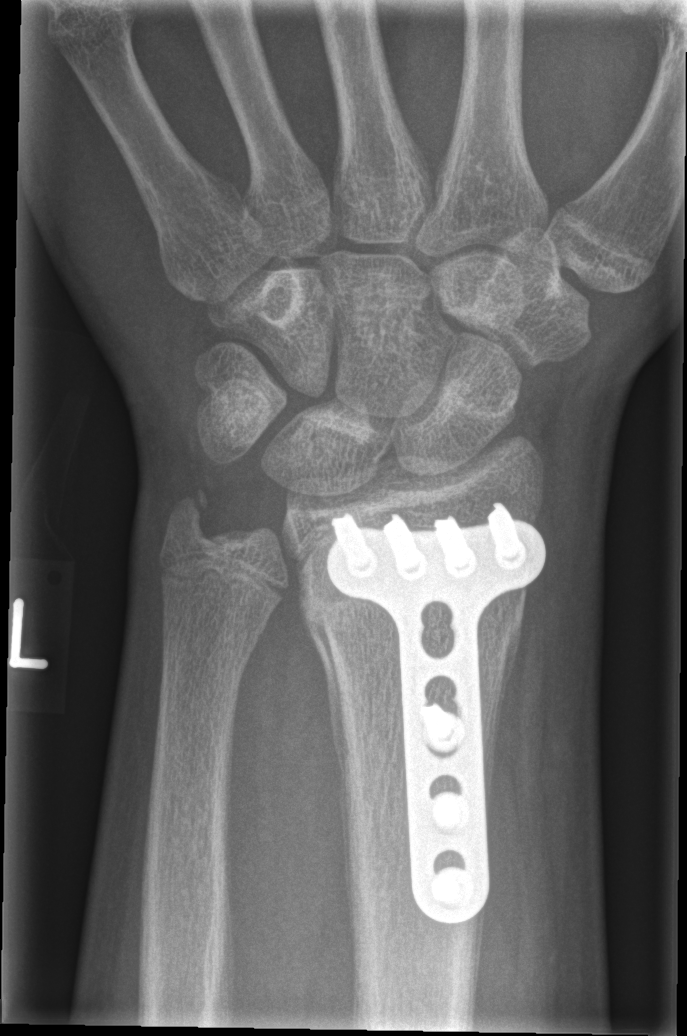 Lt wrist XR, posteroanterior, 687 by 1036 pixels:
fracture: [x1=162, y1=479, x2=221, y2=557]
metallic hardware: [x1=328, y1=504, x2=546, y2=921]
AO classification: 23r-M/3.1; 23u-E/7